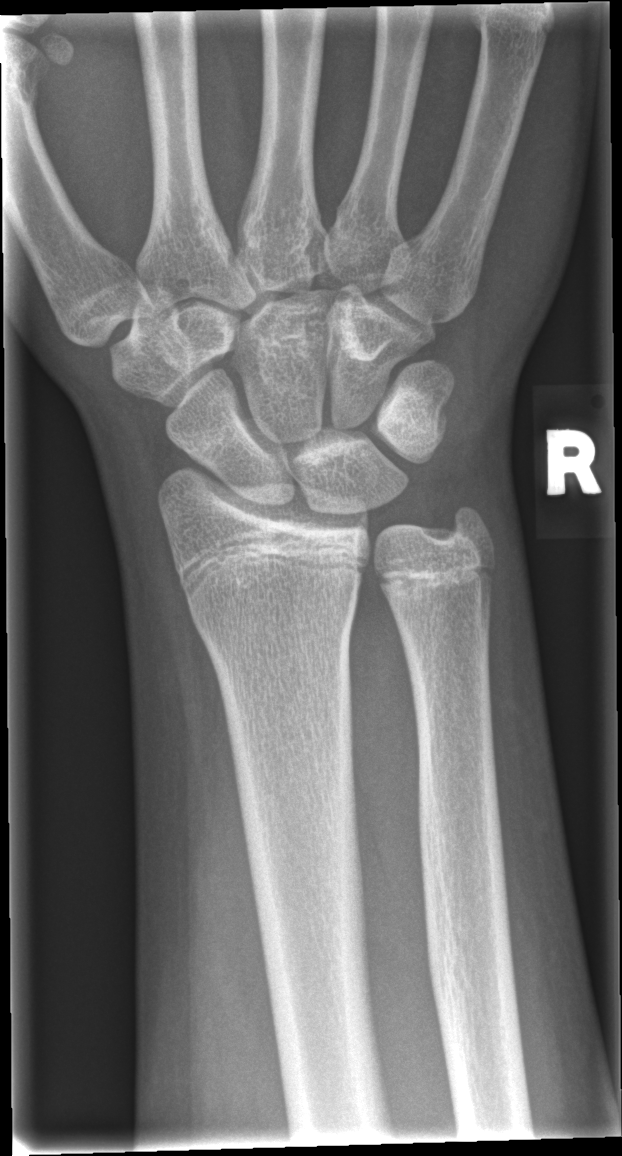

Rt wrist radiograph | frontal view
  fracture: none labeled